Rt wrist XR, PA/AP view, acquired on Siemens.

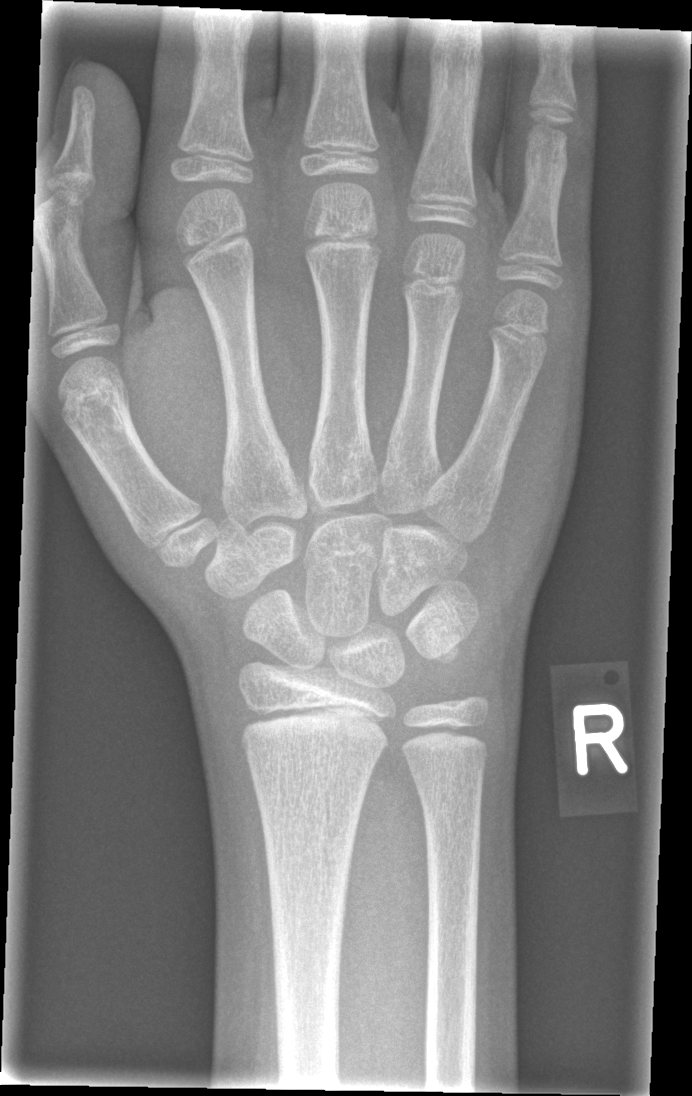 fracture = none labeled